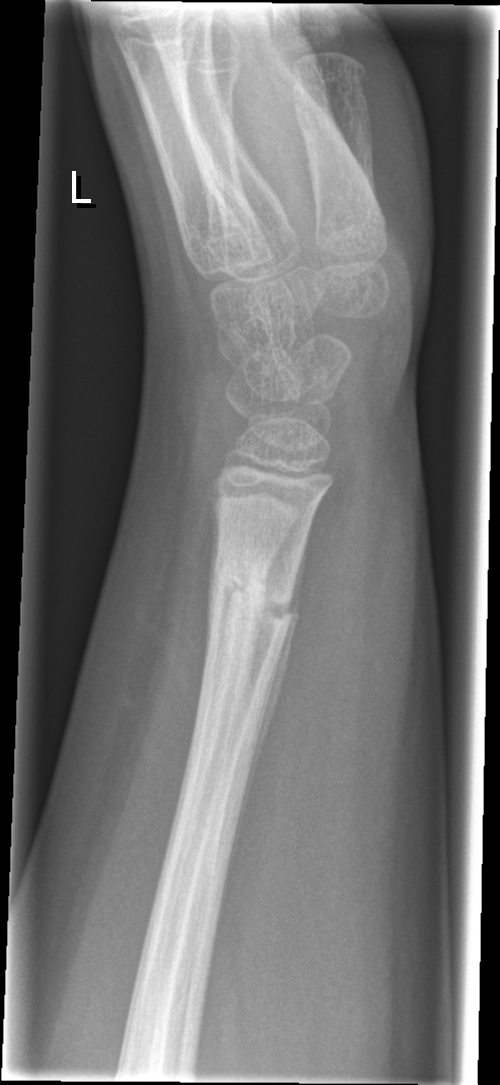

Lat projection, Lt wrist plain film, pediatric patient (female, age 5.8) —
Fracture classified AO/OTA 23r-M/3.1; 23u-M/2.1.
Fx: <213,554>-<302,642>.
Periosteal reaction identified at <227,539>-<305,881>.
Osteopenia.